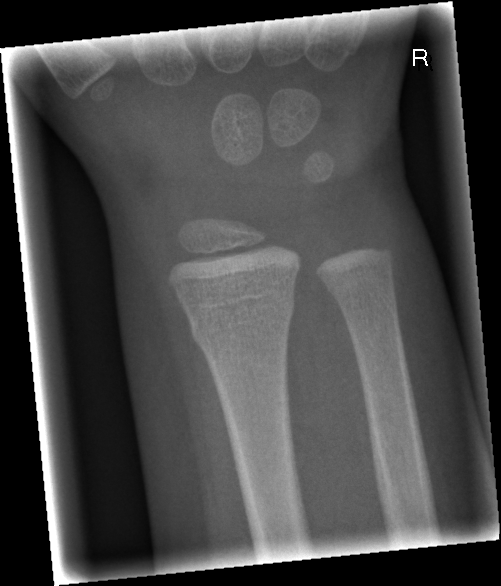 Right wrist pediatric wrist radiograph, frontal, pediatric patient (girl, age 3.1), image width 72.1 mm.
AO code = 23r-M/2.1
Fx = 1 @ (186, 288, 298, 354)